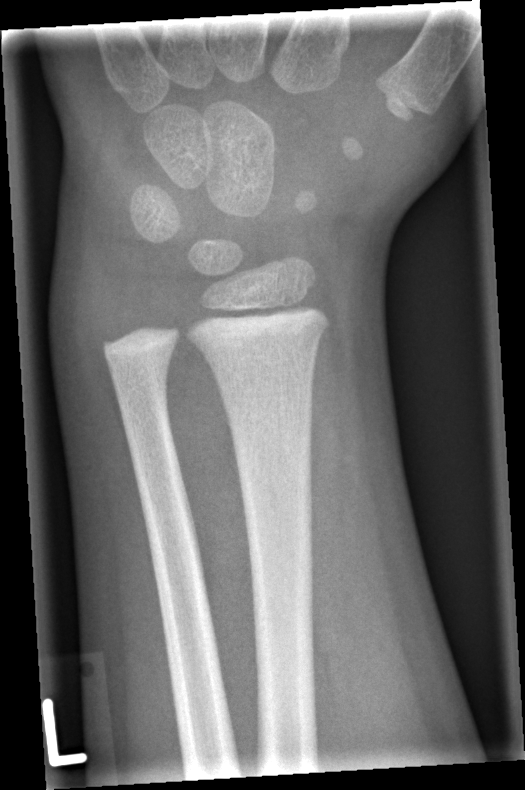
Frontal view, L wrist X-ray, boy, 4.8 yo, index exam:
  fracture: none labeled